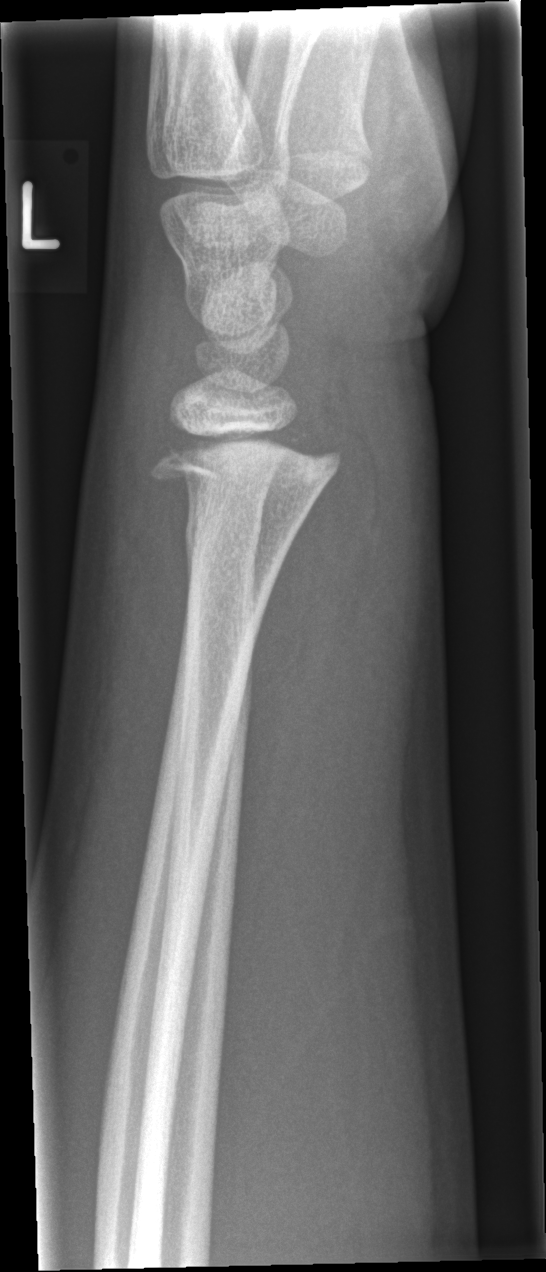
Left pediatric wrist radiograph; lateral; age 9.7 y, boy; index exam; detector: Siemens; image size 546x1272 —
Pronator sign identified at (left=230, top=445, right=375, bottom=904).
Fractures — (left=146, top=409, right=342, bottom=492), (left=181, top=511, right=265, bottom=556).